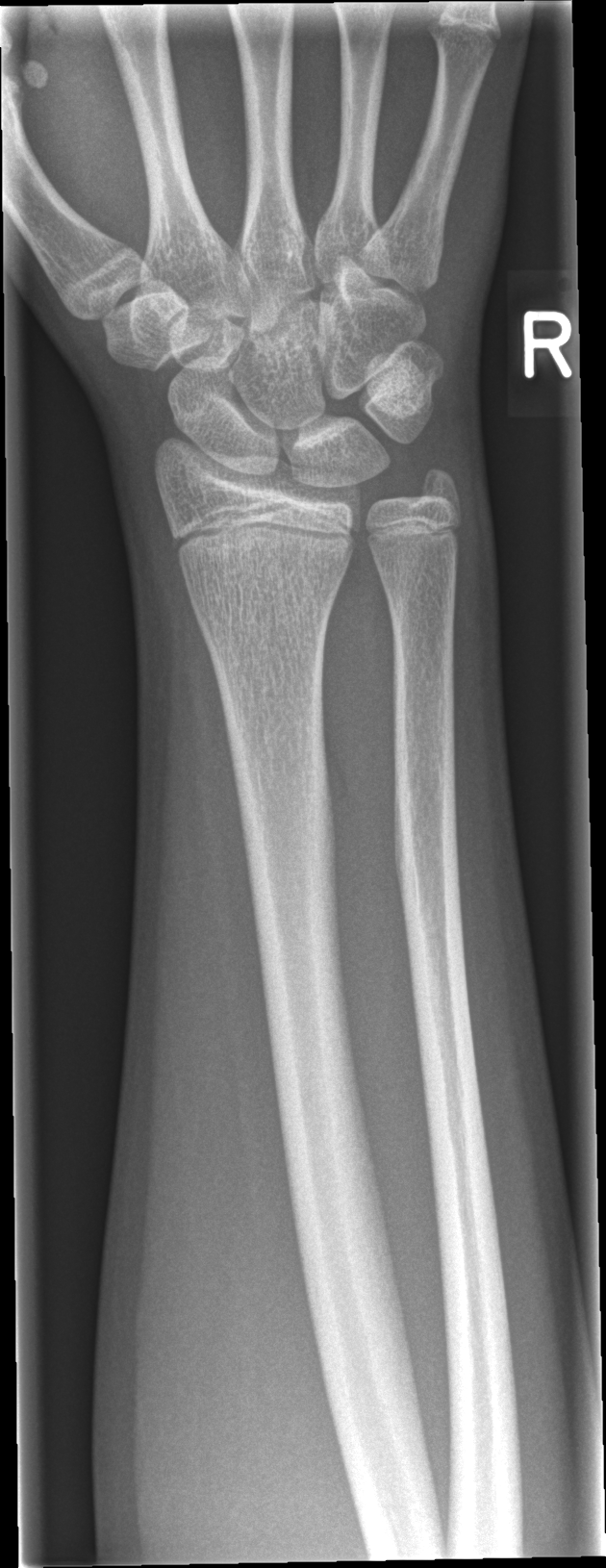

R wrist plain film, AP view, 12.8y F, acquired on Siemens.
Fx: none.